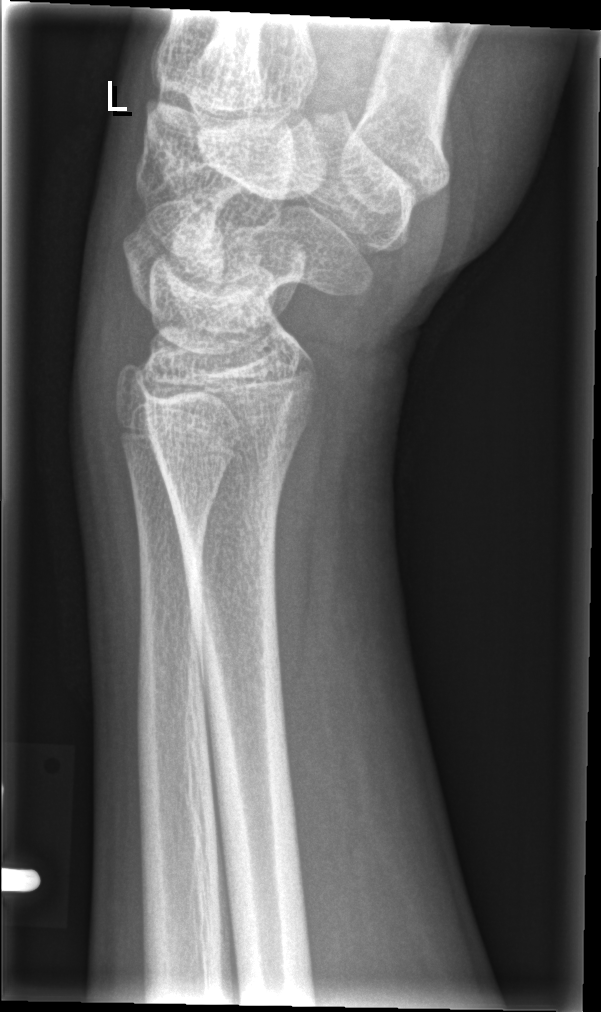

Lat view · Lt wrist plain film · presentation radiograph.
Bone fracture: none labeled